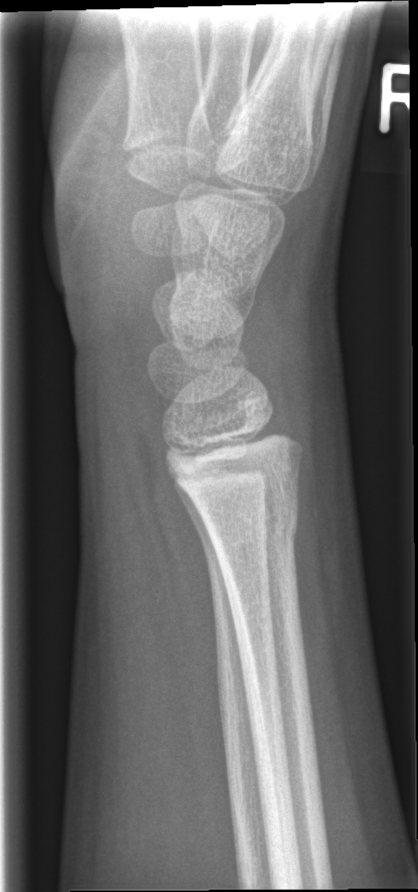 Lat projection | Rt wrist plain film | age 9.3 y, boy | initial study:
FINDINGS — (pixel coordinates, top-left origin, xyxy) AO code 23r-M/2.1. Fracture identified at (198, 483, 302, 554).